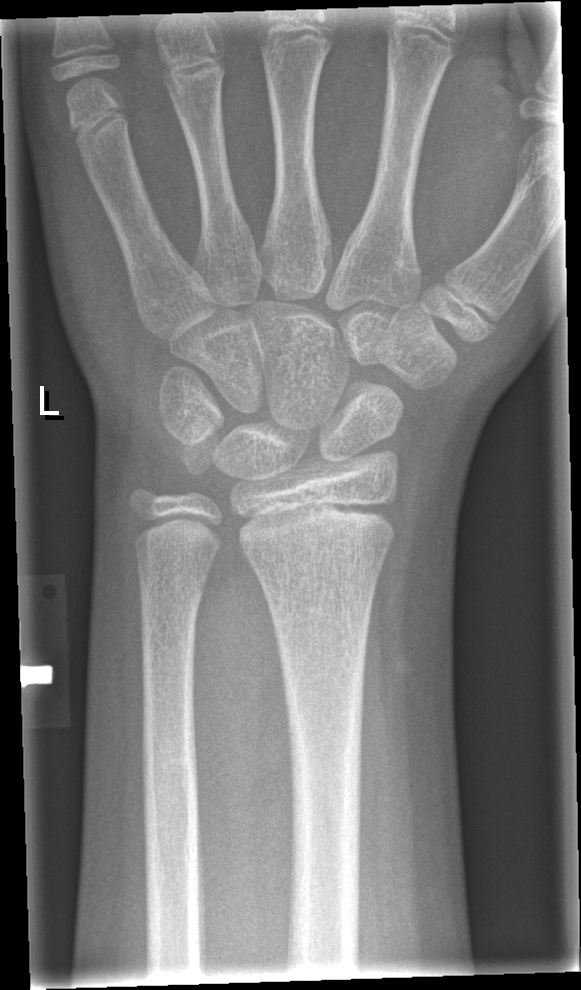 Lt pediatric wrist radiograph · PA/AP · 9.6y F.
No fracture bounding box.